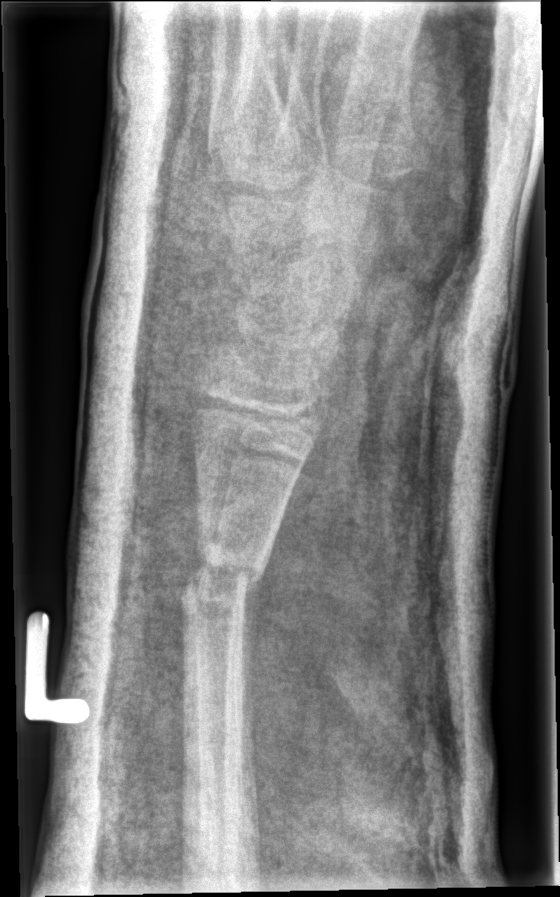

Left wrist XR | lat projection | follow-up | 560 by 897 pixels.
{
  "fracture": "(left=172, top=542, right=273, bottom=624)"
}